Lt pediatric wrist radiograph · lateral view · 12.3-year-old girl:
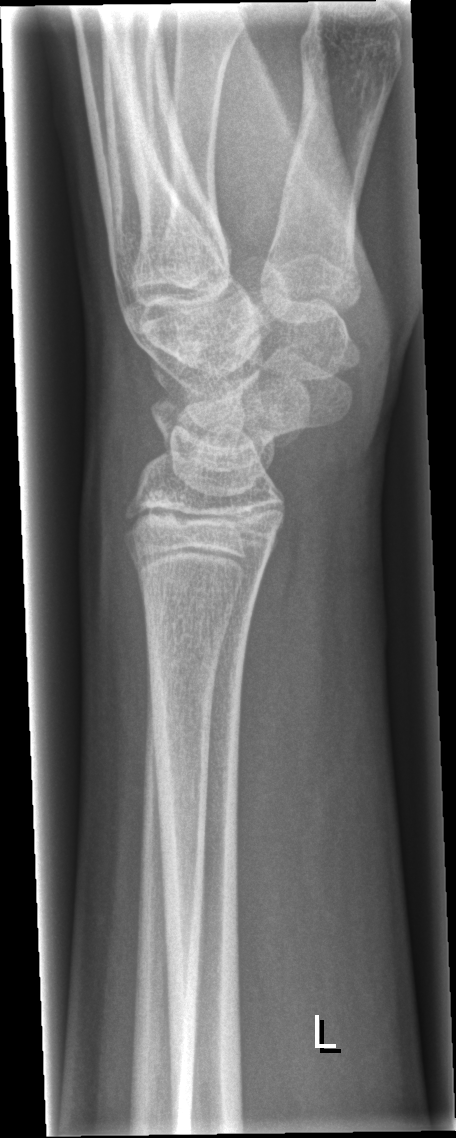

Fracture: none labeled